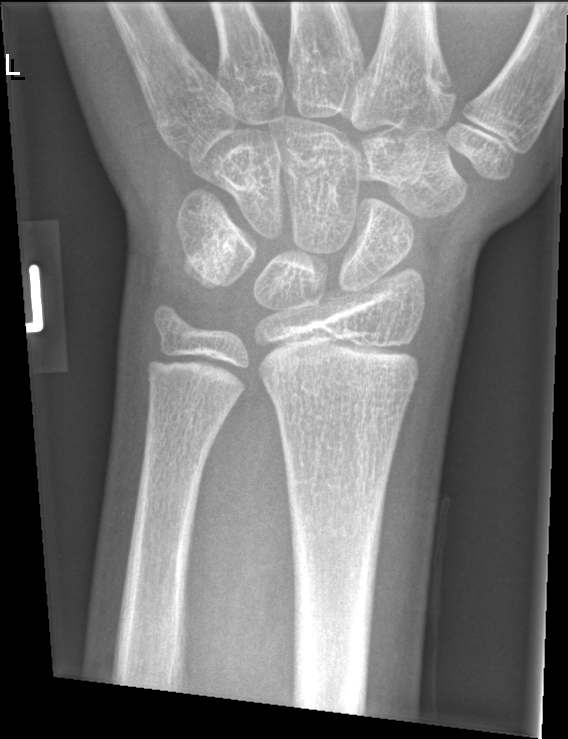 PA, left plain radiograph of the wrist.
Fracture = present but not clearly seen in this view